PA, left plain radiograph of the wrist 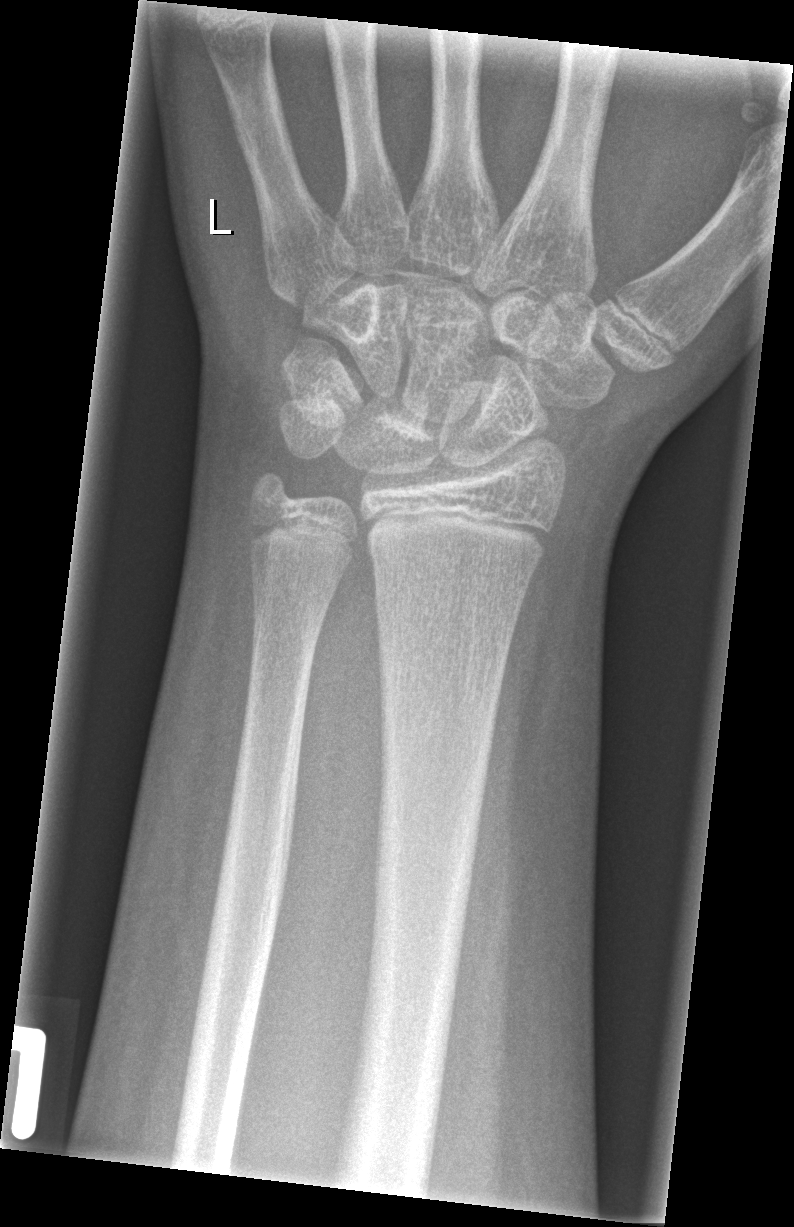 Fx: none labeled